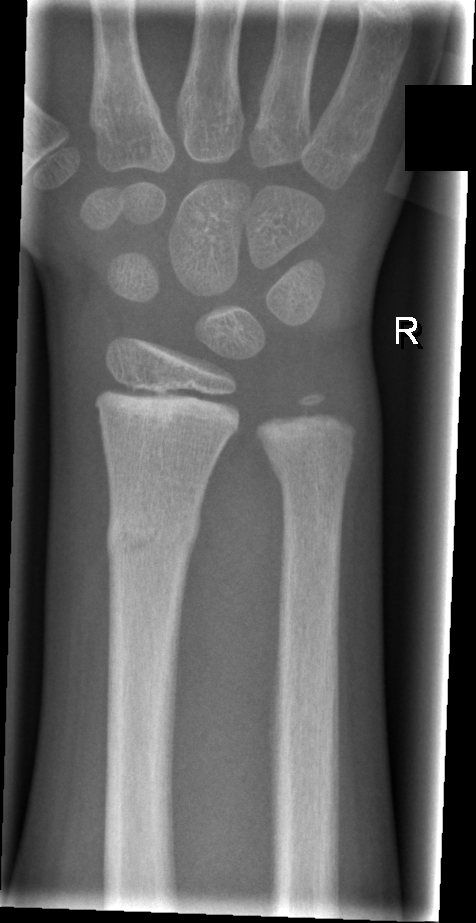
Posteroanterior · Rt pediatric wrist radiograph · pediatric patient (boy, age 6.3) · acquired on Siemens:
Boxes as x1,y1,x2,y2 (top-left / bottom-right, pixel units). Fractures — 102 501 204 569 | 262 436 358 496.